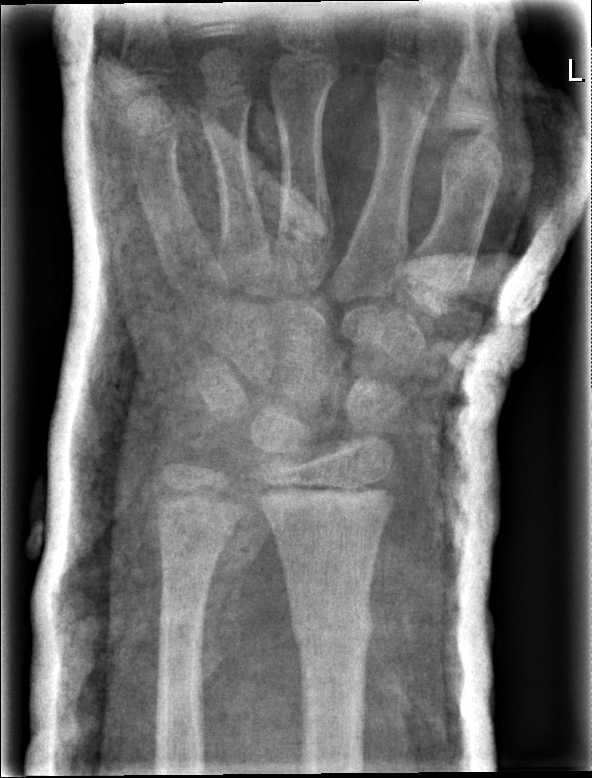 L wrist radiograph, frontal view, pediatric patient (girl, age 5.1), follow-up, imaged through cast —
Fracture: 1 @ (285, 594, 378, 655)
AO code: 23r-M/3.1; 23u-E/7